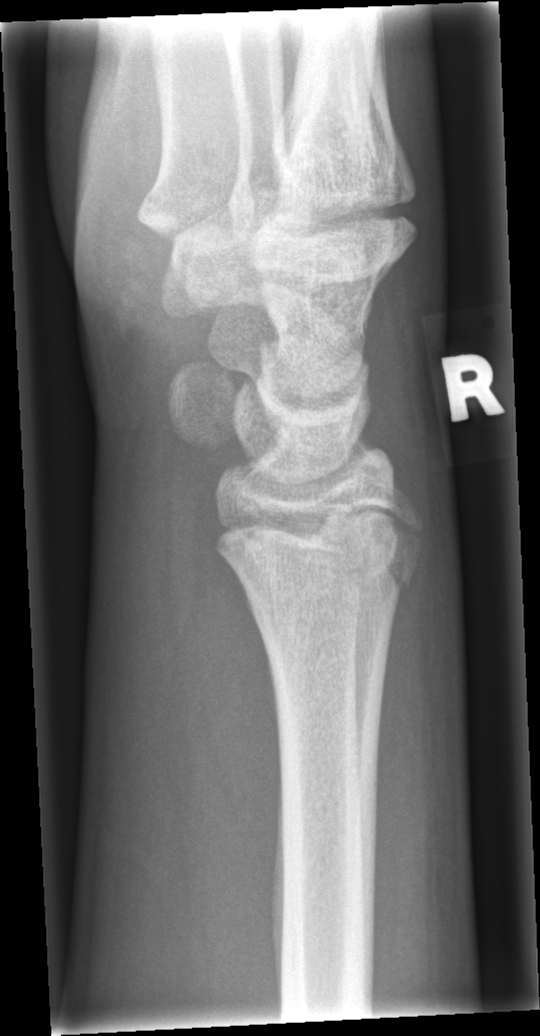

Right wrist plain film · lateral projection · follow-up · 77.8 mm image width · 540 by 1036 pixels
Reduced bone mineral density.
Fracture: 209 500 427 603.